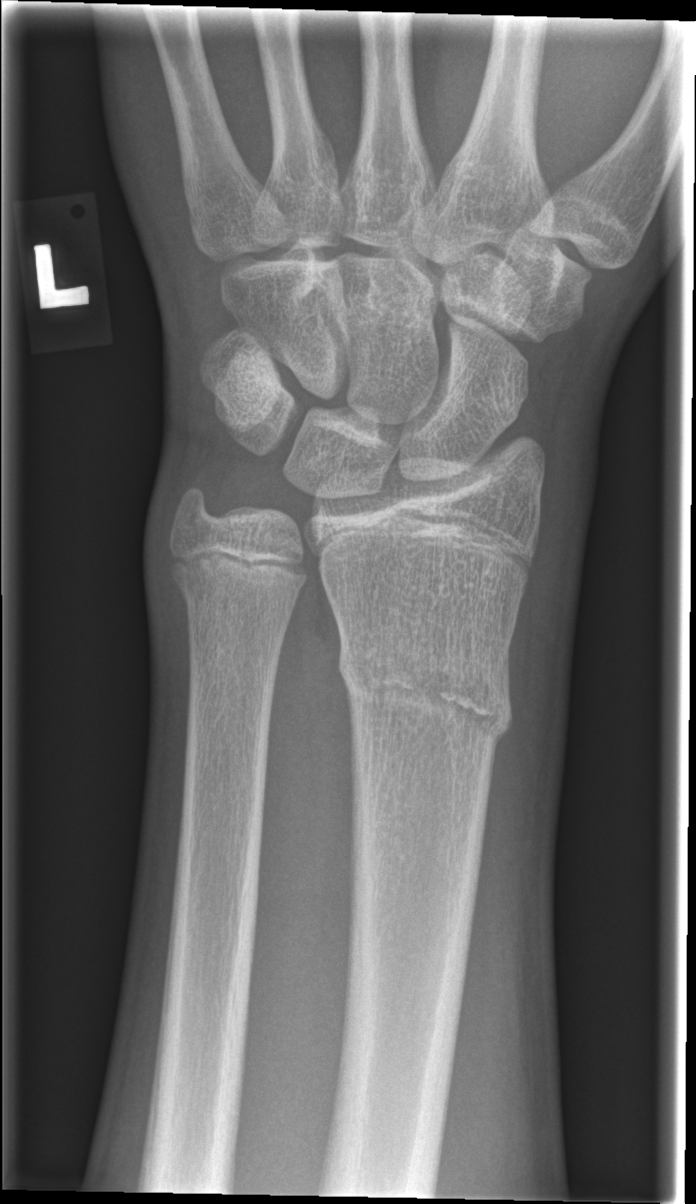

PA/AP projection; Lt pediatric wrist radiograph
fracture = [334, 628, 517, 758] [164, 556, 310, 622]